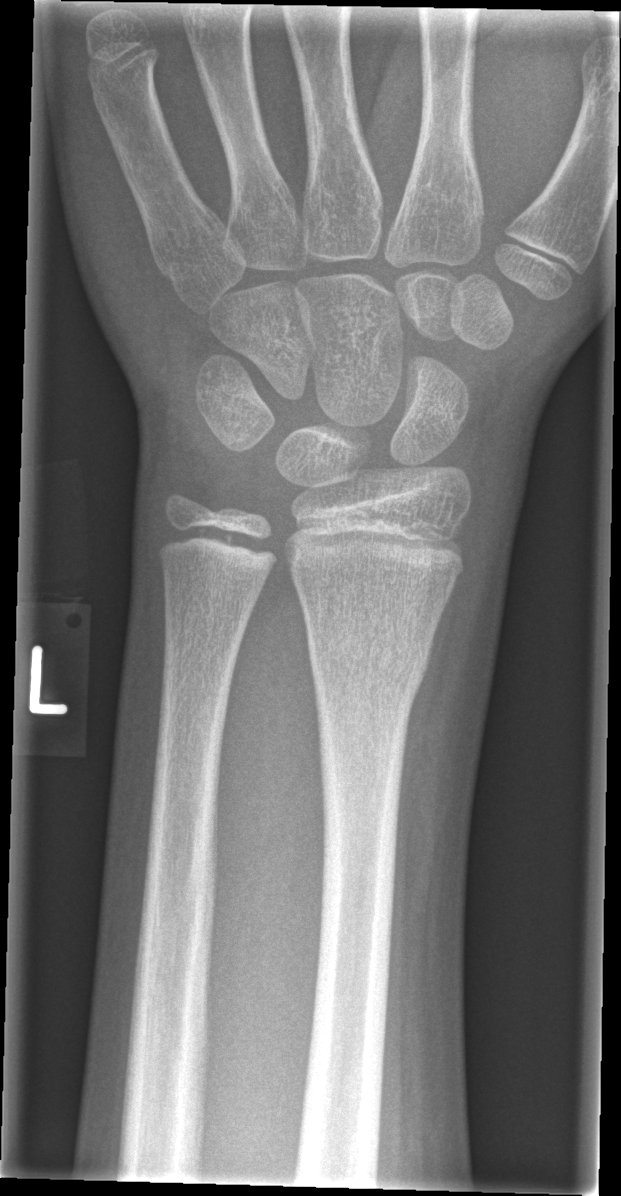 PA/AP | left plain radiograph of the wrist —
• Coordinates are [x1, y1, x2, y2] in image pixels.
• One bone fracture at <306,610>-<434,697>.
• AO code 23r-M/2.1.